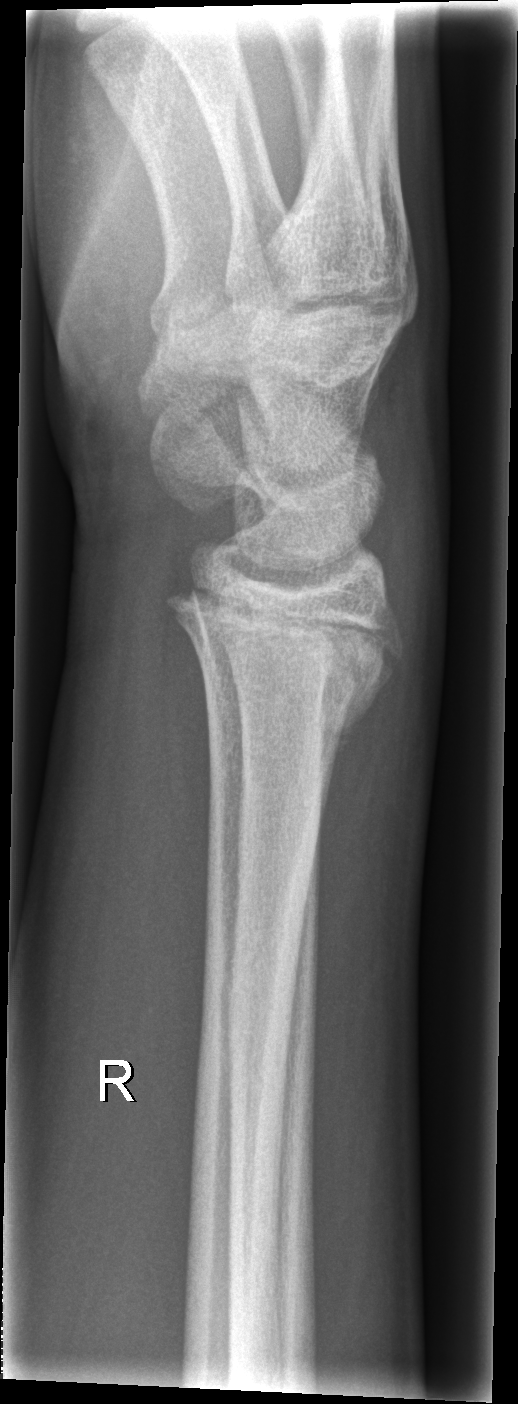

Lateral view | right wrist plain film | 14.6y M:
Pixel coordinates, top-left origin, xyxy.
Bone fracture identified at bbox(160, 575, 406, 741).
AO/OTA classification: 23r-E/2.1; 23u-E/7.
Decreased bone density (osteopenia).